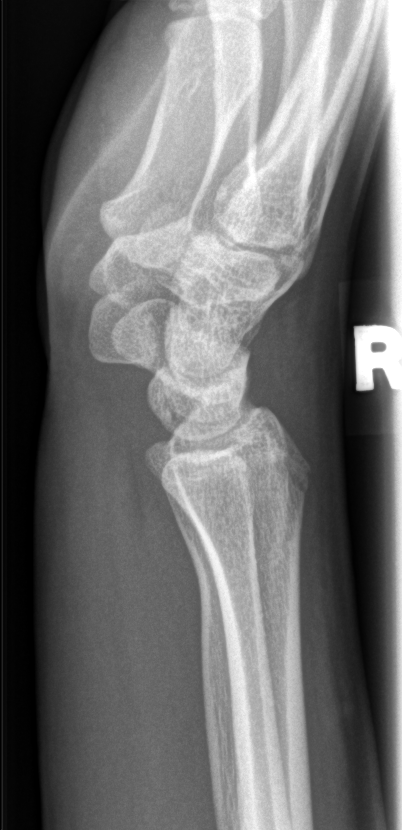 Rt wrist radiograph; lateral view; 15.9y F
No fracture annotation.